Posteroanterior, Rt wrist X-ray, 15.2-year-old female, imaged through cast:
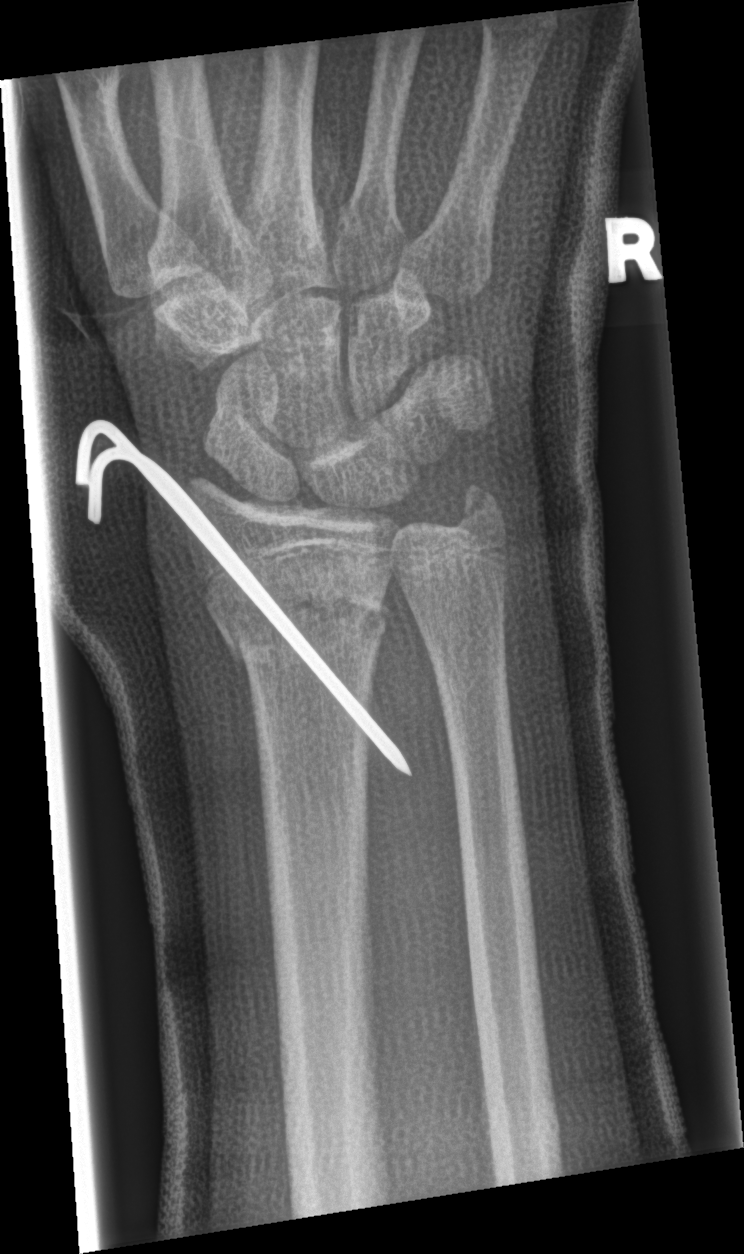 FINDINGS: One metallic hardware at 74 416 417 775. Fracture classified AO/OTA 23r-M/3.1; 22u-D/1.1; 23u-E/7. Bone fracture identified at 204 579 397 703
  446 476 510 551.